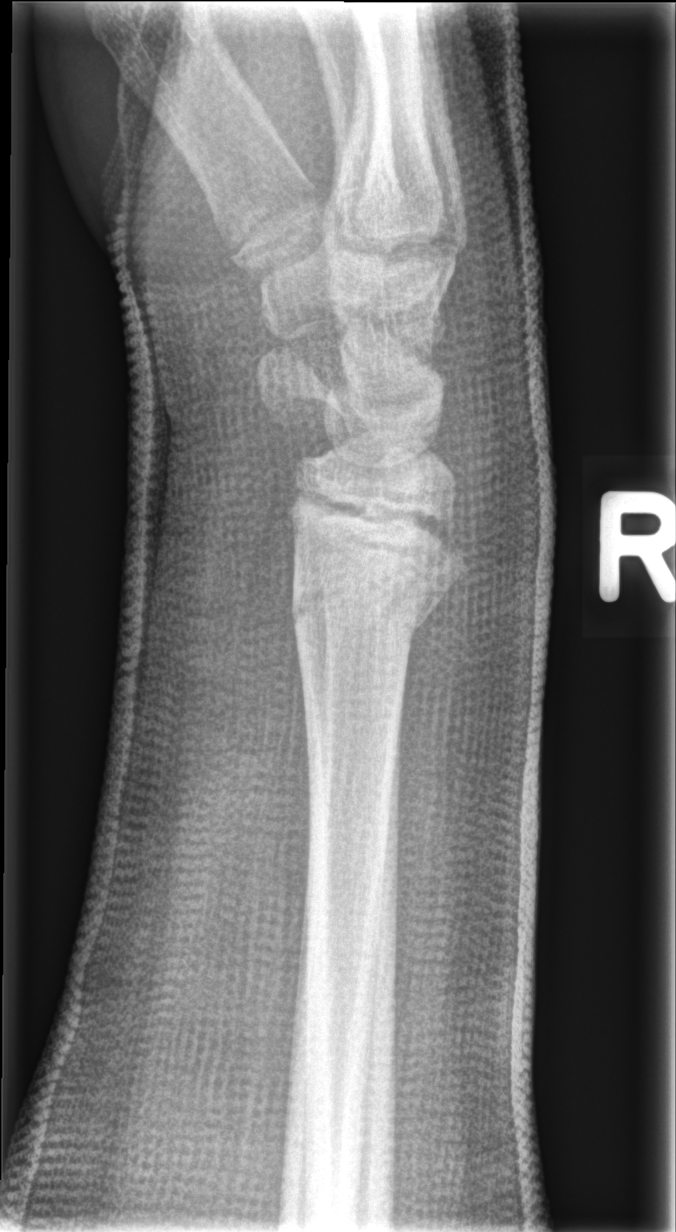

Lat view · right pediatric wrist radiograph · age 14.6 y, boy · cast present · image size 676x1232:
• Coordinates are [x1, y1, x2, y2] in image pixels.
• Fracture: [x1=288, y1=570, x2=455, y2=642].
• Fracture classified AO/OTA 23r-M/3.1; 23u-E/7.